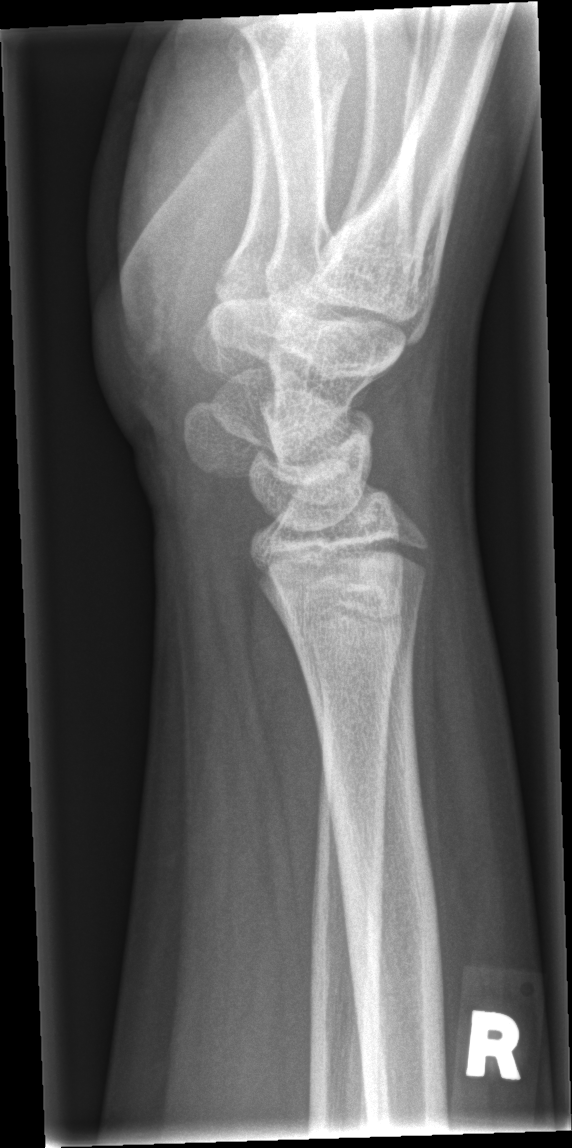 Rt wrist plain film; lateral projection; boy, 13.4 yo; initial study; acquired on Siemens:
No fracture bounding box.